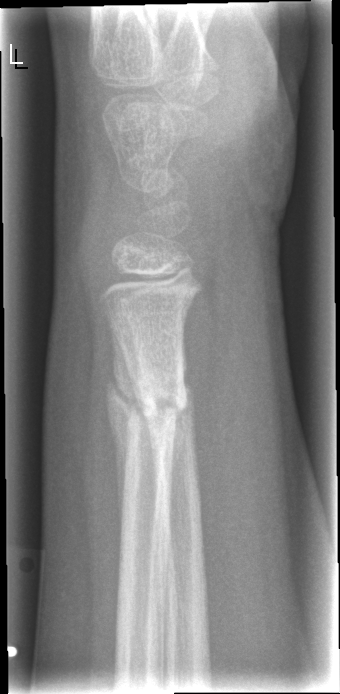

L wrist plain film; lateral; follow-up; Siemens:
Pixel coordinates, top-left origin, xyxy.
Periosteal reaction: bbox(105, 326, 144, 540).
AO/OTA classification: 23-M/3.1.
Bone fracture: bbox(127, 370, 191, 444).
Reduced bone mineral density.